Lateral view | R wrist XR | presentation radiograph | 381 x 978 px: 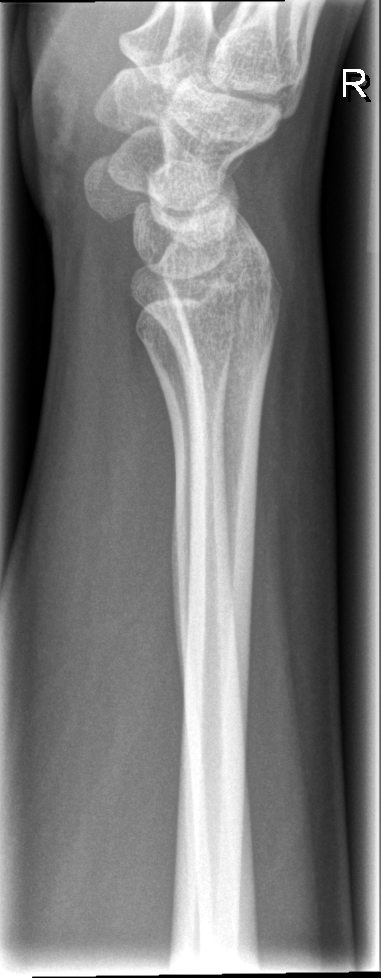 FINDINGS — No Fx annotated.